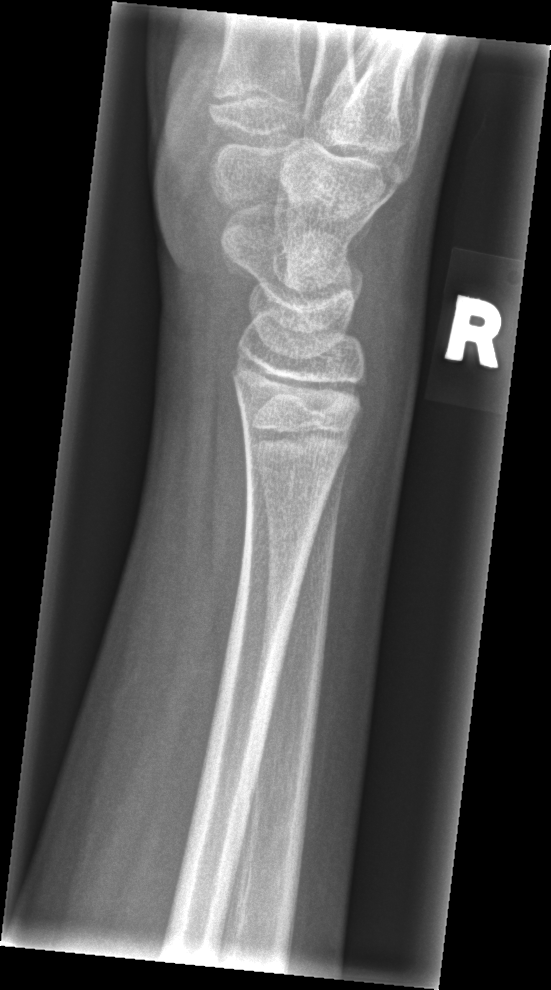 Lat · right wrist XR · 10.5y F · presentation radiograph —
• No fracture labeled.